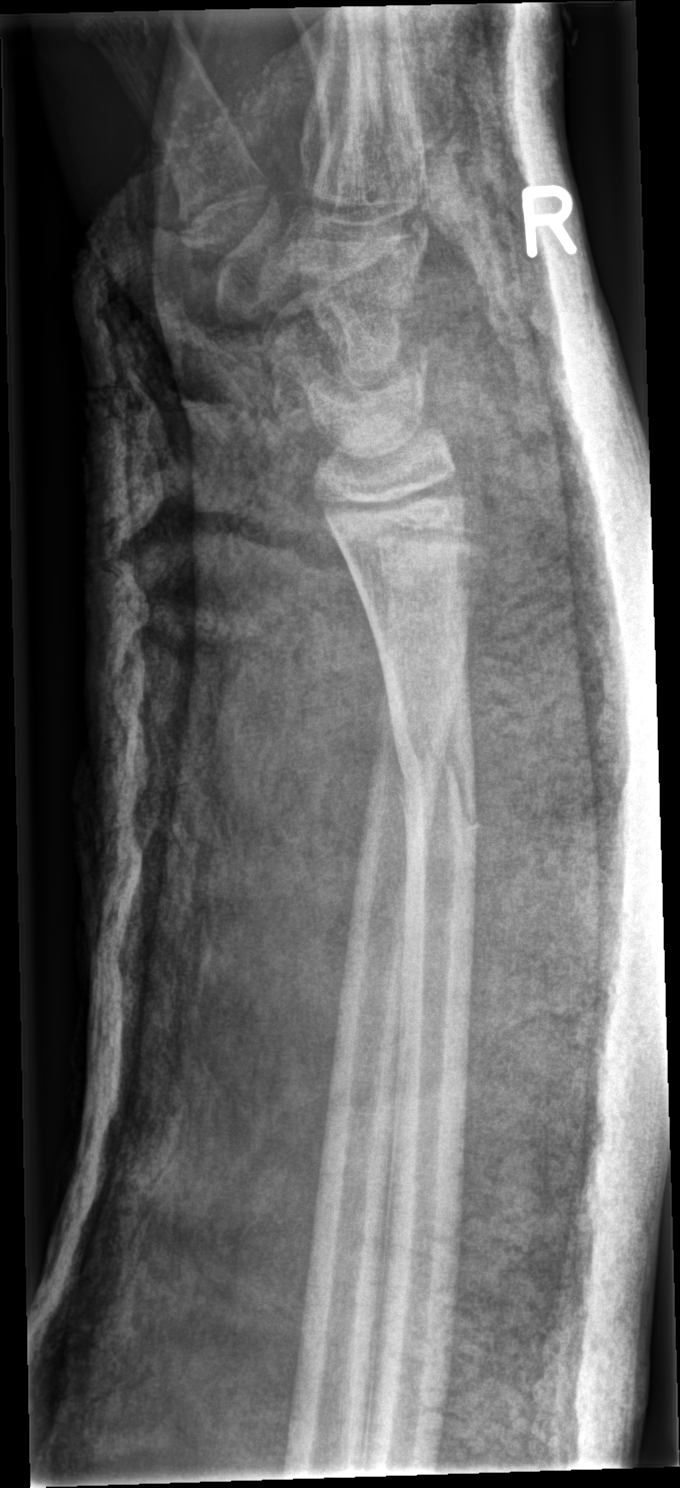 R wrist X-ray | lat | pediatric patient (boy, age 12.3) | cast in situ:
  fracture: 387,731,486,838
  ao: 23-M/3.1